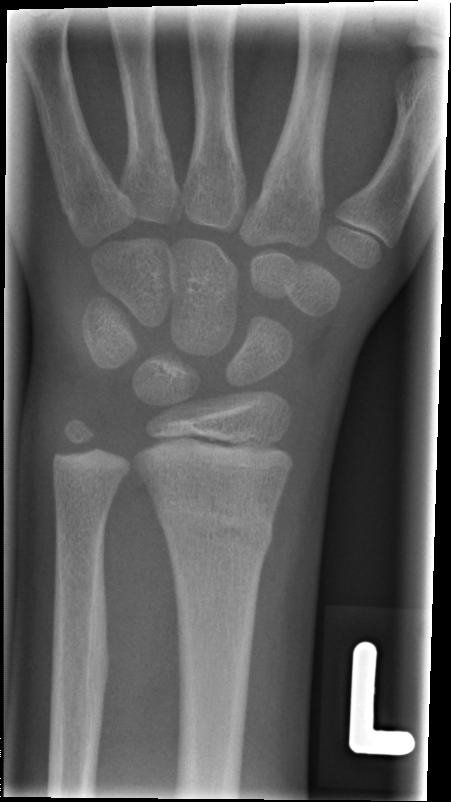
Frontal projection; Lt wrist radiograph; 6.5y F; presentation radiograph —
- AO/OTA classification: 23r-M/2.1.
- One Fx at 152,493,275,557.